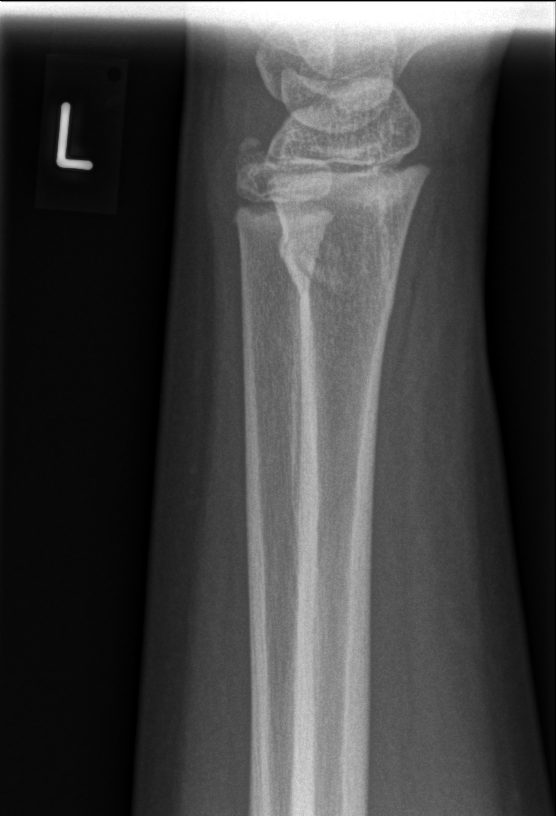 Lateral view, left wrist XR, 13.5y M, 80.1 mm image width
FINDINGS: Two fractures at bbox(276, 218, 403, 317) bbox(226, 123, 279, 178). AO code 23r-M/2.1; 23u-E/7.